Lateral · Lt wrist radiograph.

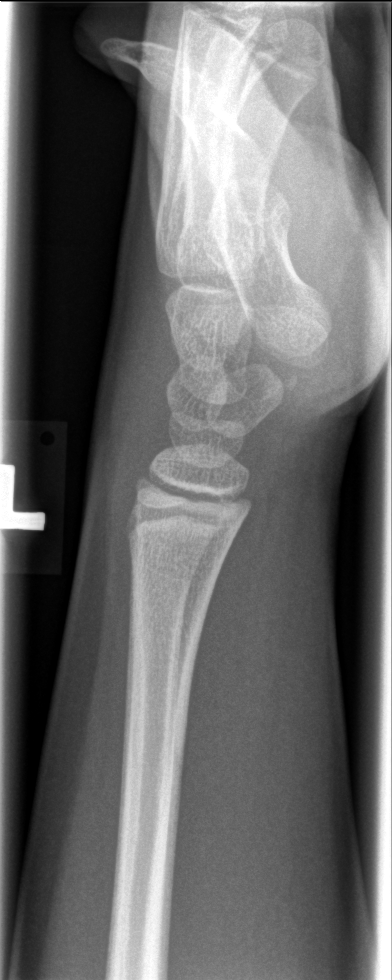

{
  "fracture": "none labeled"
}